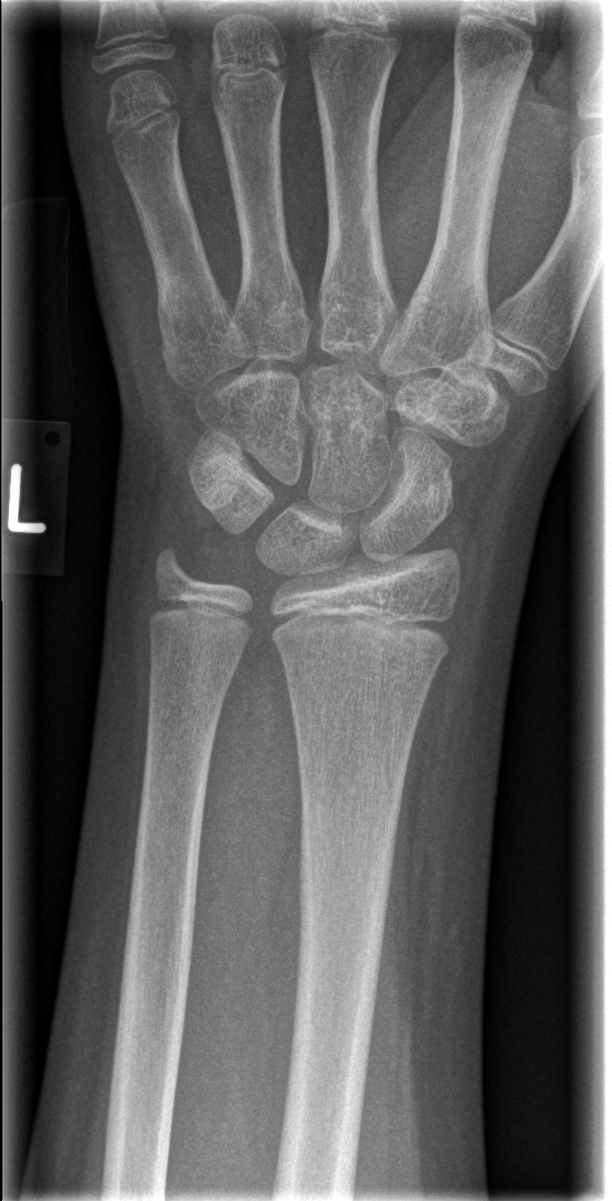

Frontal | Lt pediatric wrist radiograph | 11.2y F
FINDINGS — Fx: none.